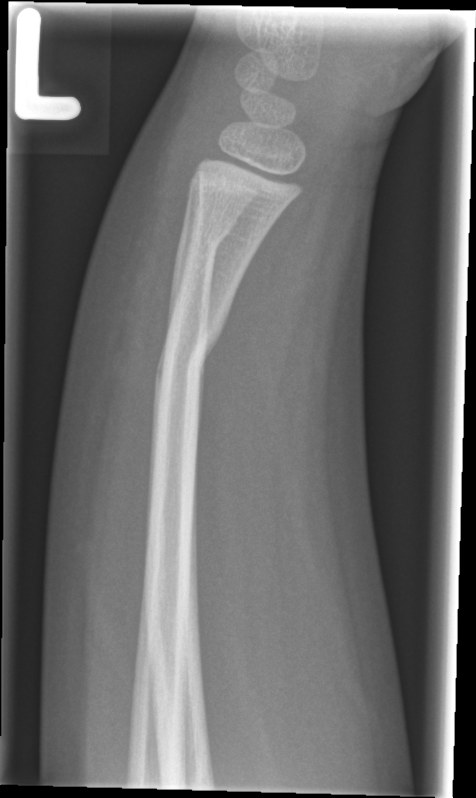
Lt wrist plain film | lateral | pediatric patient (female, age 5):
Fracture = 2 @ 152,307,228,394 | 176,200,237,262